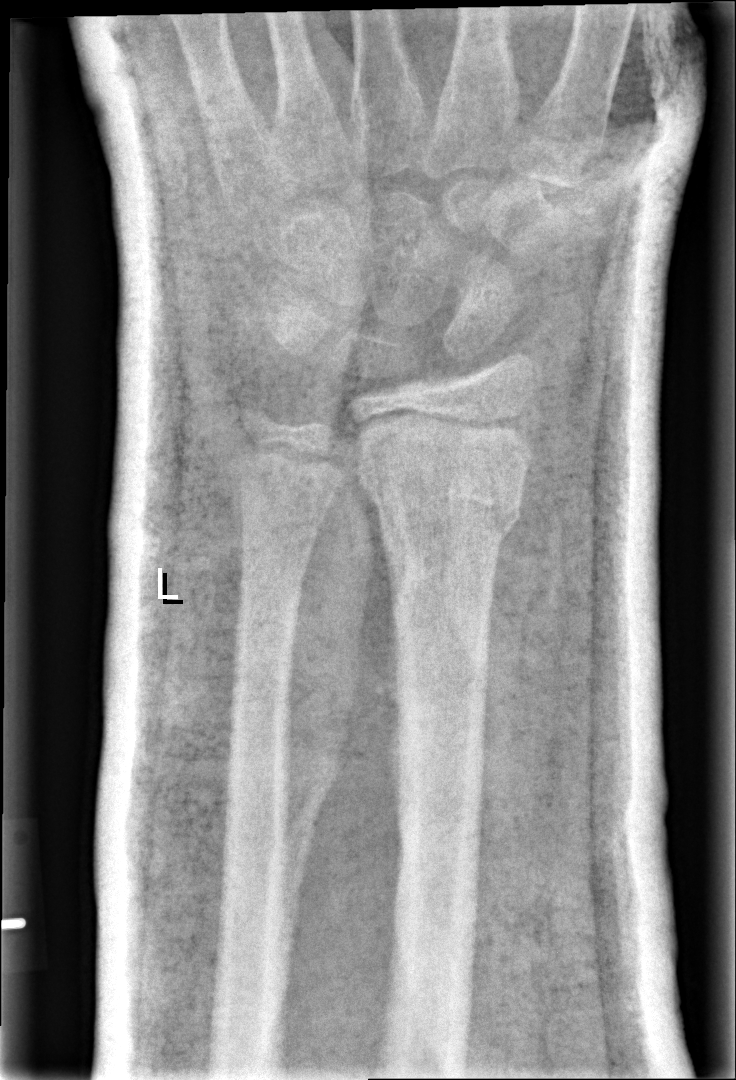

Left plain radiograph of the wrist | PA/AP | age 12.2 y, boy | cast present.
- Fx — 354 442 528 555.
- AO code 23r-M/3.1.